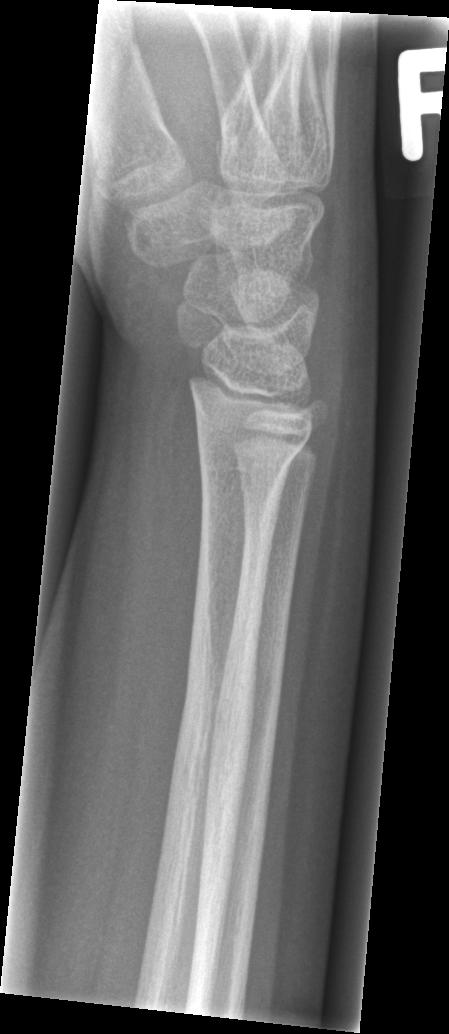
Lateral, Rt pediatric wrist radiograph, 8.8y F
Coordinates are [x1, y1, x2, y2] in image pixels. AO/OTA classification: 22r-D/2.1; 23u-M/2.1. One bone fracture at <167,550>-<272,938>.